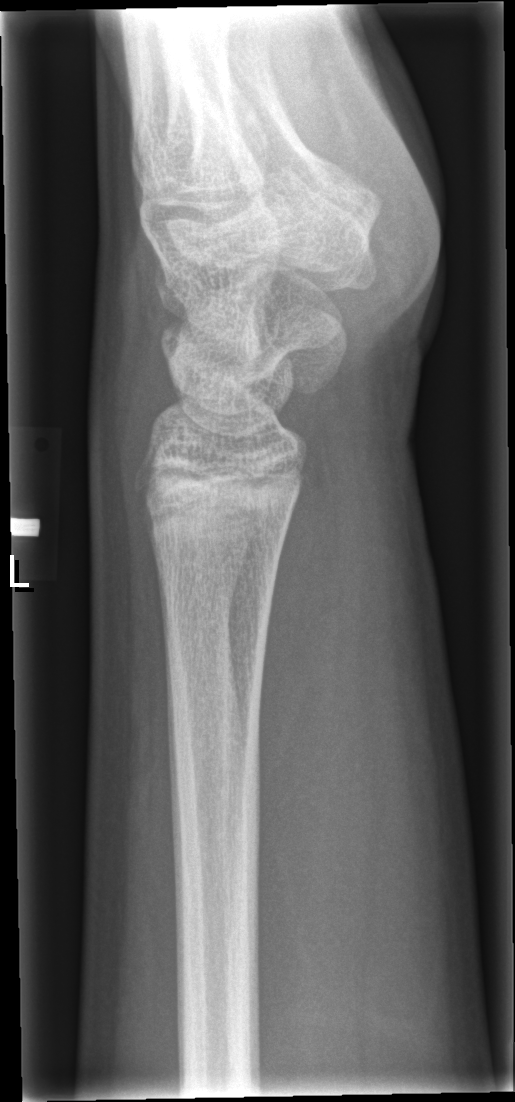 Left plain radiograph of the wrist, lat projection
FINDINGS — Positive pronator fat-pad sign: [232, 405, 356, 897]. No Fx annotated.